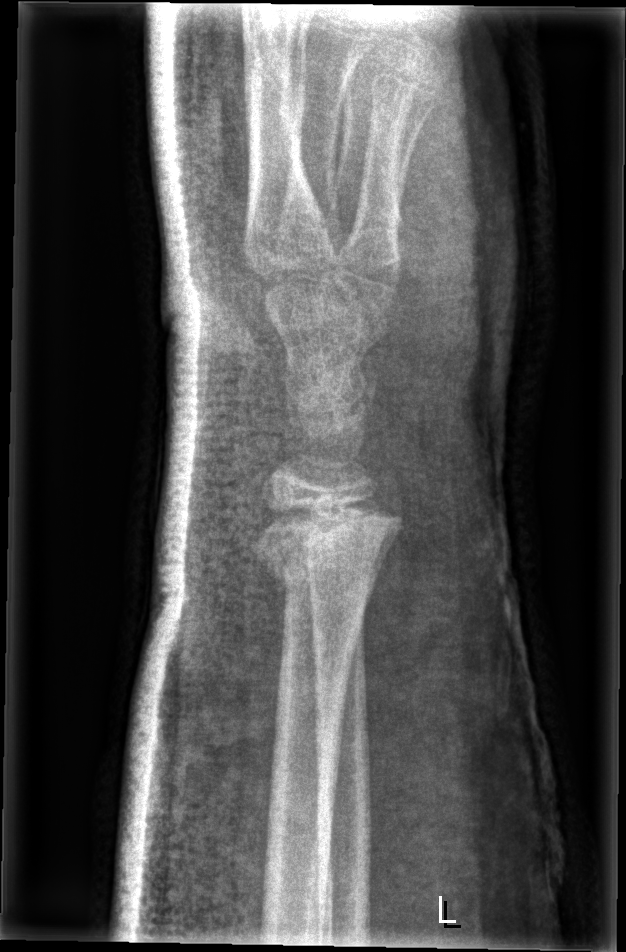

Lat projection, left wrist plain radiograph of the wrist, 9.7-year-old male, follow-up study, in cast:
FINDINGS — Fx — 248 490 406 595. AO/OTA classification: 23r-E/2.1.